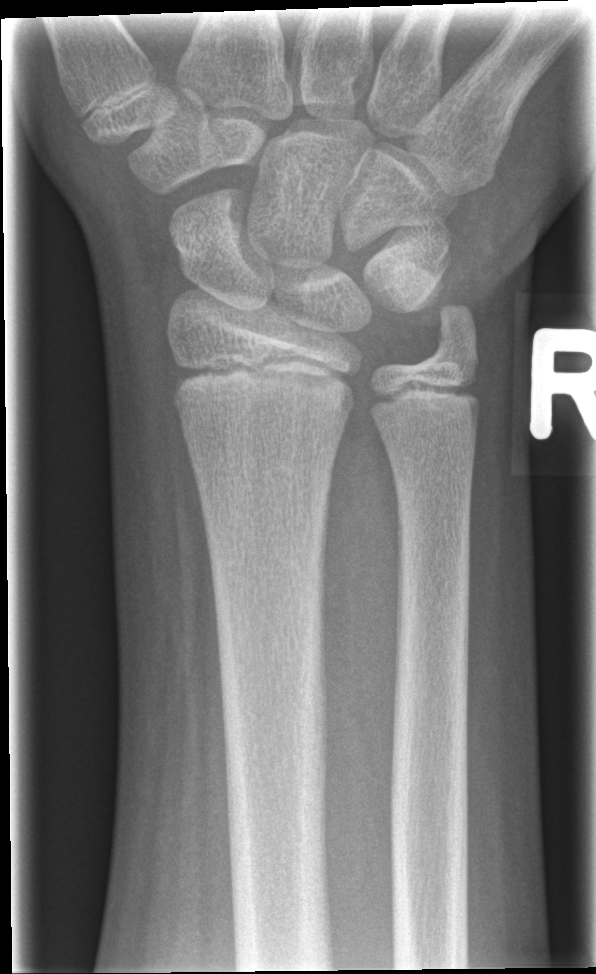 R wrist plain film, PA/AP, acquired on Siemens, image width 85.8 mm.
No Fx annotated.